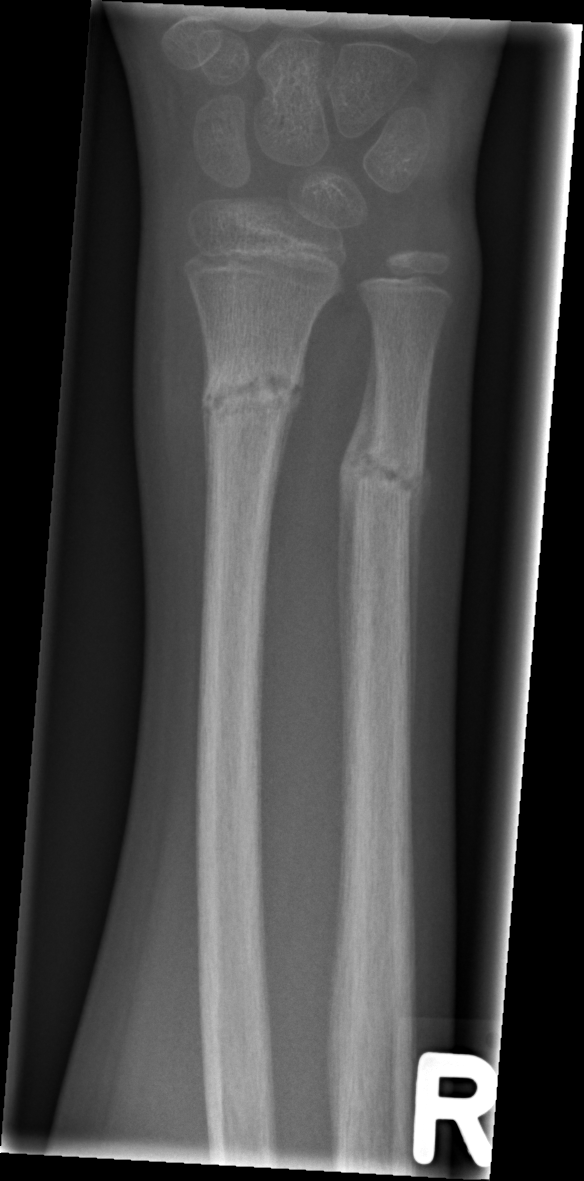 R wrist radiograph; AP projection; male, 8.3 yo; Siemens; 584 x 1181 px
* Coordinates are [x1, y1, x2, y2] in image pixels.
* Two Fx at (left=196, top=354, right=308, bottom=430), (left=335, top=432, right=430, bottom=510).
* AO/OTA classification: 23-M/3.1.
* Osteopenic.
* Four periosteal thickening at (left=337, top=323, right=381, bottom=787); (left=407, top=453, right=432, bottom=742); (left=274, top=353, right=305, bottom=494); (left=201, top=405, right=211, bottom=496).